Lt wrist plain film | AP view | 6.4-year-old female | detector: Siemens
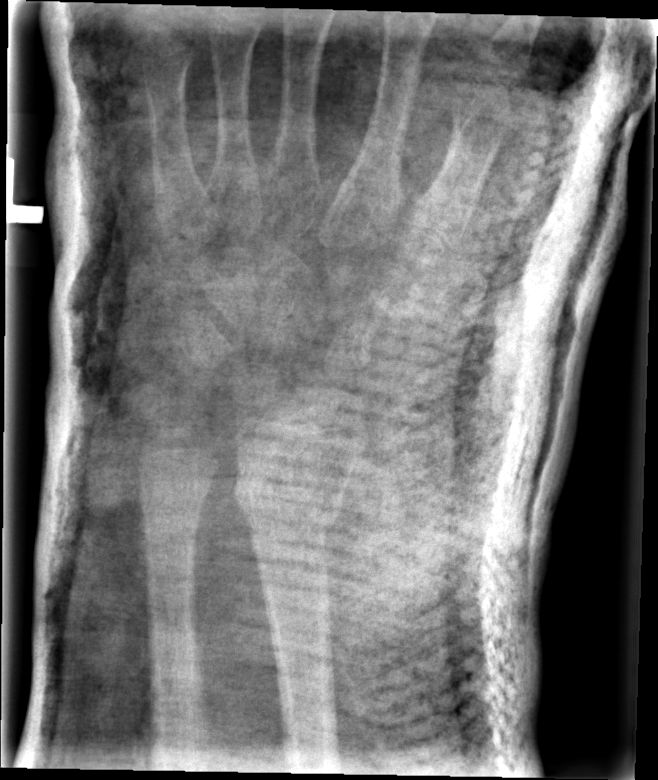

Fractures — (left=232, top=470, right=344, bottom=534) (left=136, top=464, right=215, bottom=508).